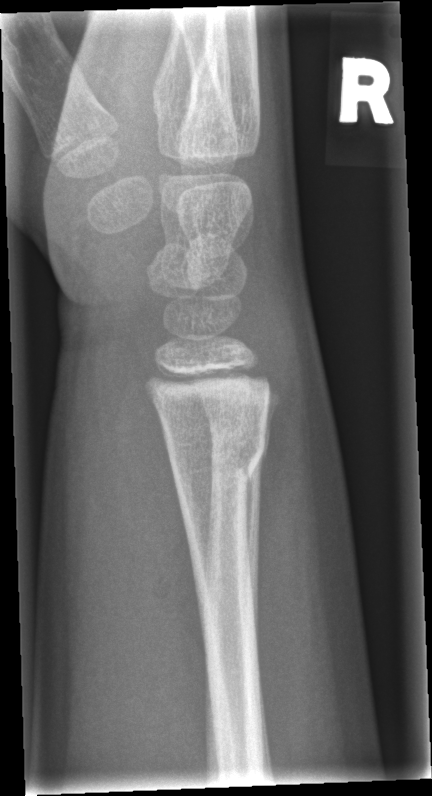 Lat | Rt wrist X-ray | pediatric patient (male, age 8.3) | detector: Siemens | 62.2 mm image width | 432x796:
FINDINGS — (boxes as x1,y1,x2,y2 (top-left / bottom-right, pixel units)) Pronator quadratus fat-pad sign: 124 379 207 699. Fracture classified AO/OTA 23-M/2.1. Fx: 166 418 272 491.